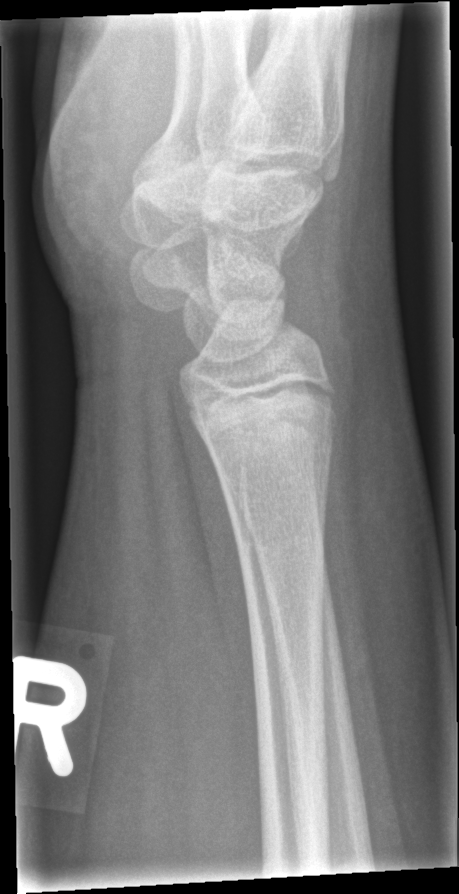 Lat view; R wrist XR; 12.6-year-old girl; 66.1 mm image width
bone fracture: none labeled